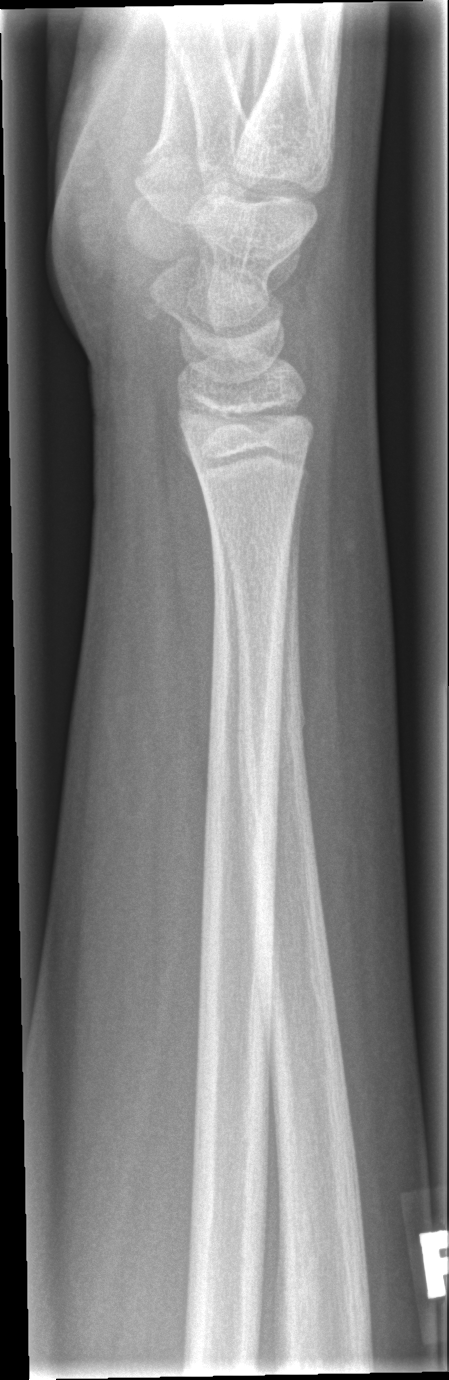

Lat view, right wrist X-ray, male, 11.8 yo, 449 by 1380 pixels
bone fracture = 1 @ (235, 690, 310, 830)
AO/OTA = 22u-D/2.1